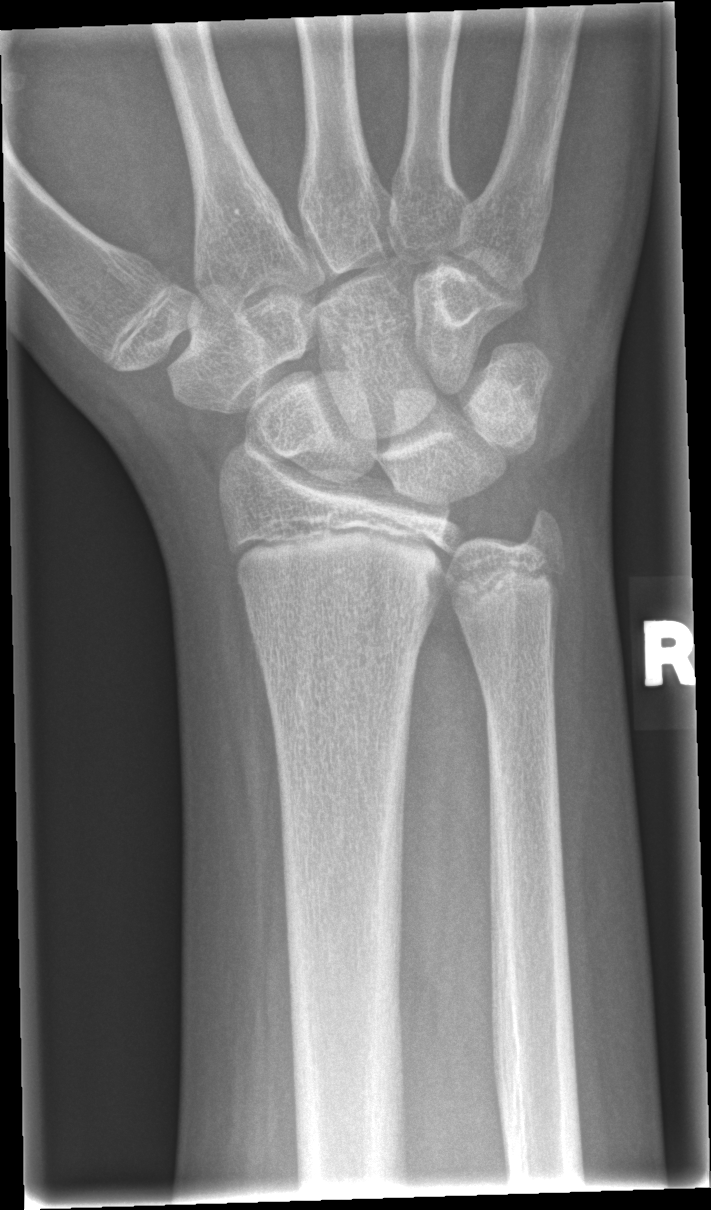
Right wrist XR | posteroanterior view | male, 14.6 yo | image width 102.4 mm —
Fx: none labeled